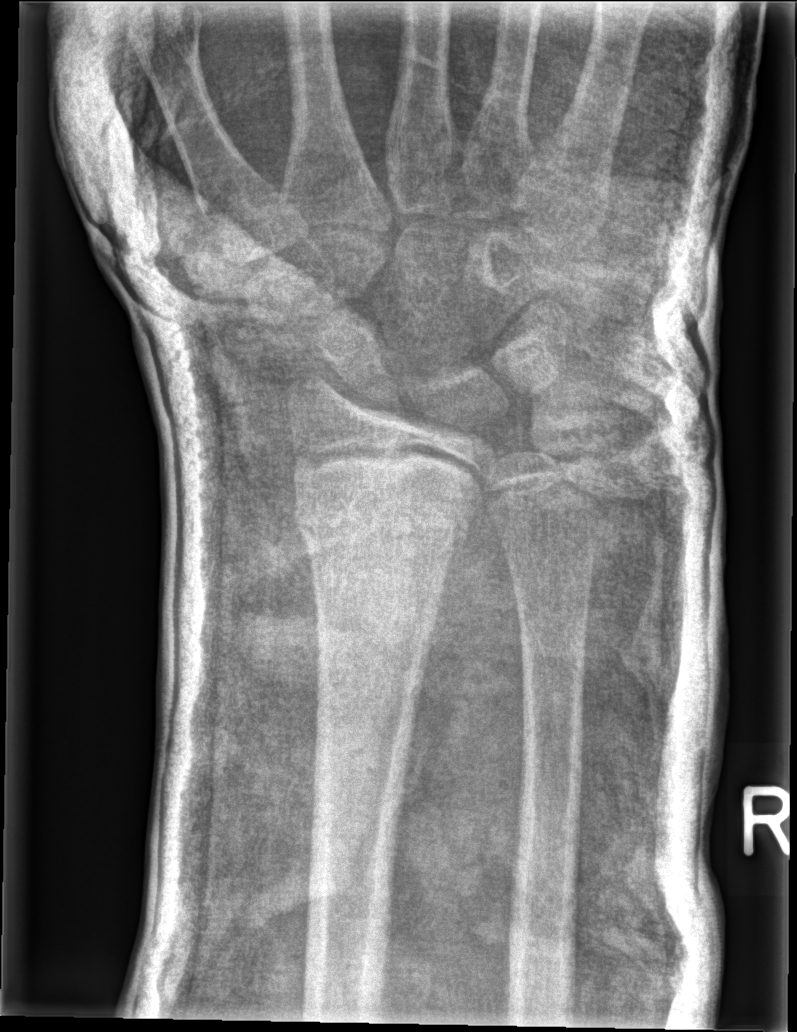
Rt plain radiograph of the wrist · posteroanterior · 12.1y F · follow-up study —
FINDINGS: (bounding boxes in image-pixel xyxy) Bone fracture identified at bbox(285, 466, 480, 555). AO code 23r-M/3.1; 23u-E/7.